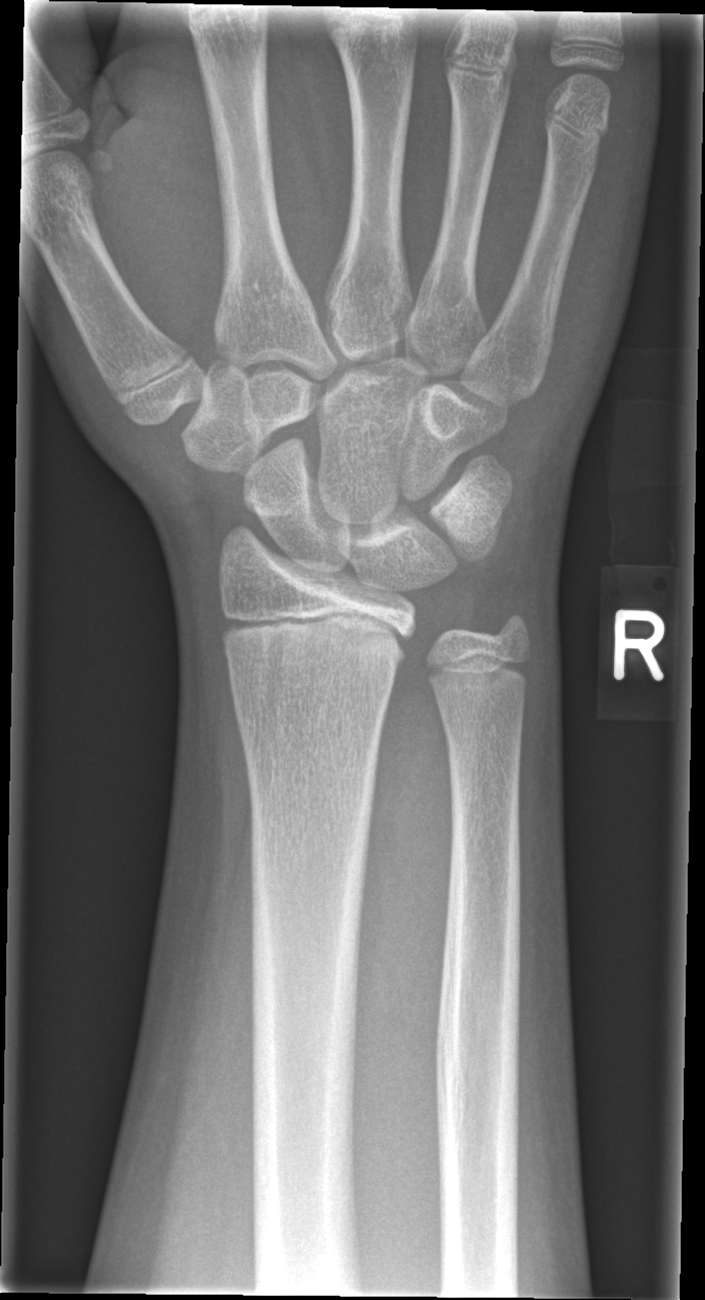

Right wrist X-ray · frontal view · acquired on Siemens
No Fx annotated.